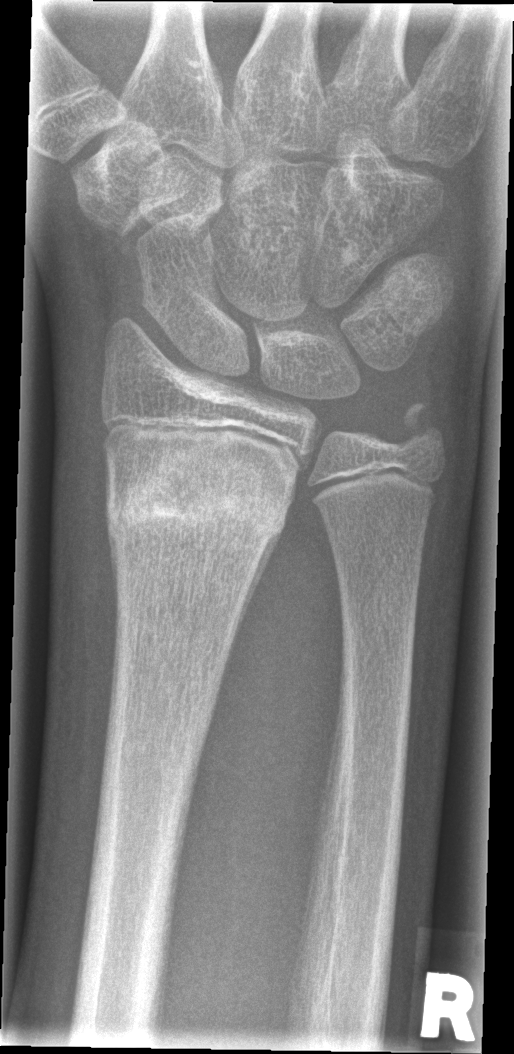
Right wrist plain film; AP projection; pediatric patient (male, age 13.8); subsequent exam; detector: Siemens; 514x1054 —
Fractures — 103,437,293,570 | 399,403,451,459.
AO code 23r-M/3.1; 23u-E/7.
One bone lesion at 336,237,360,268.
Periosteal new bone: 215,514,286,694.